PA view · Lt wrist plain film · 18y M · Siemens · image 101.4 mm wide
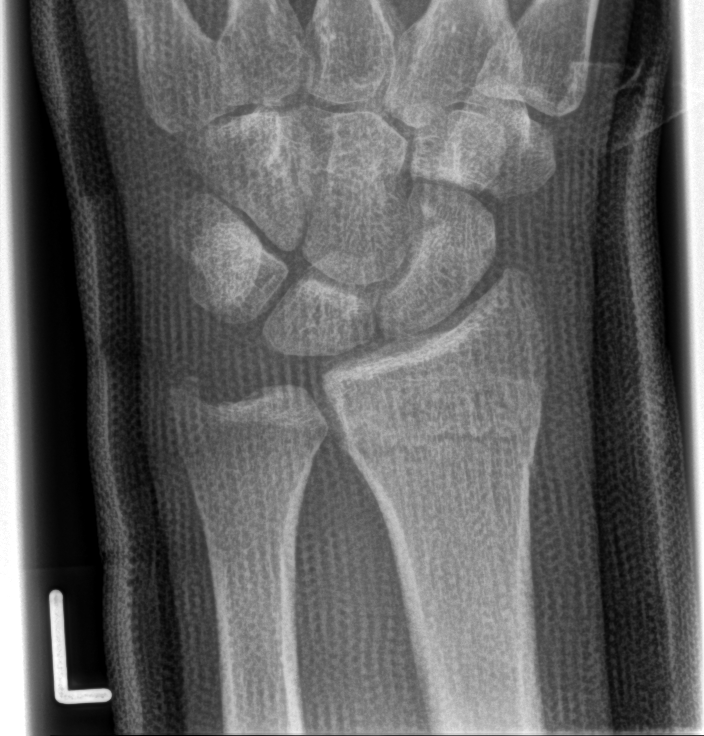
FINDINGS — AO/OTA classification: 23r-M/3.1; 23u-E/7. Fx identified at [340, 414, 545, 466], [163, 364, 229, 425].